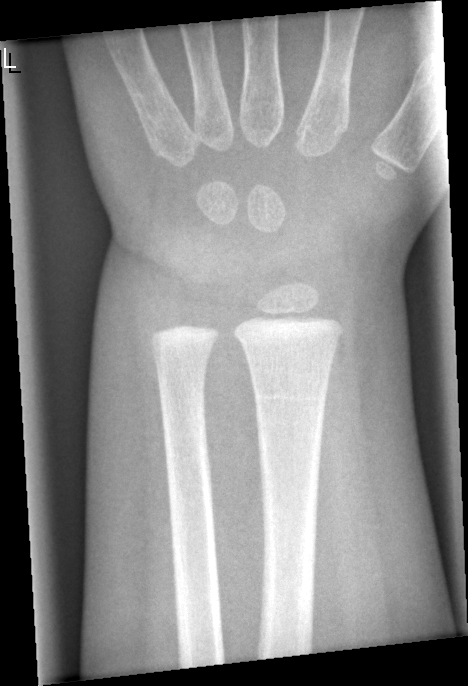 PA projection | L wrist X-ray | 2.5-year-old girl | 468 x 686 px
No fracture labeled.